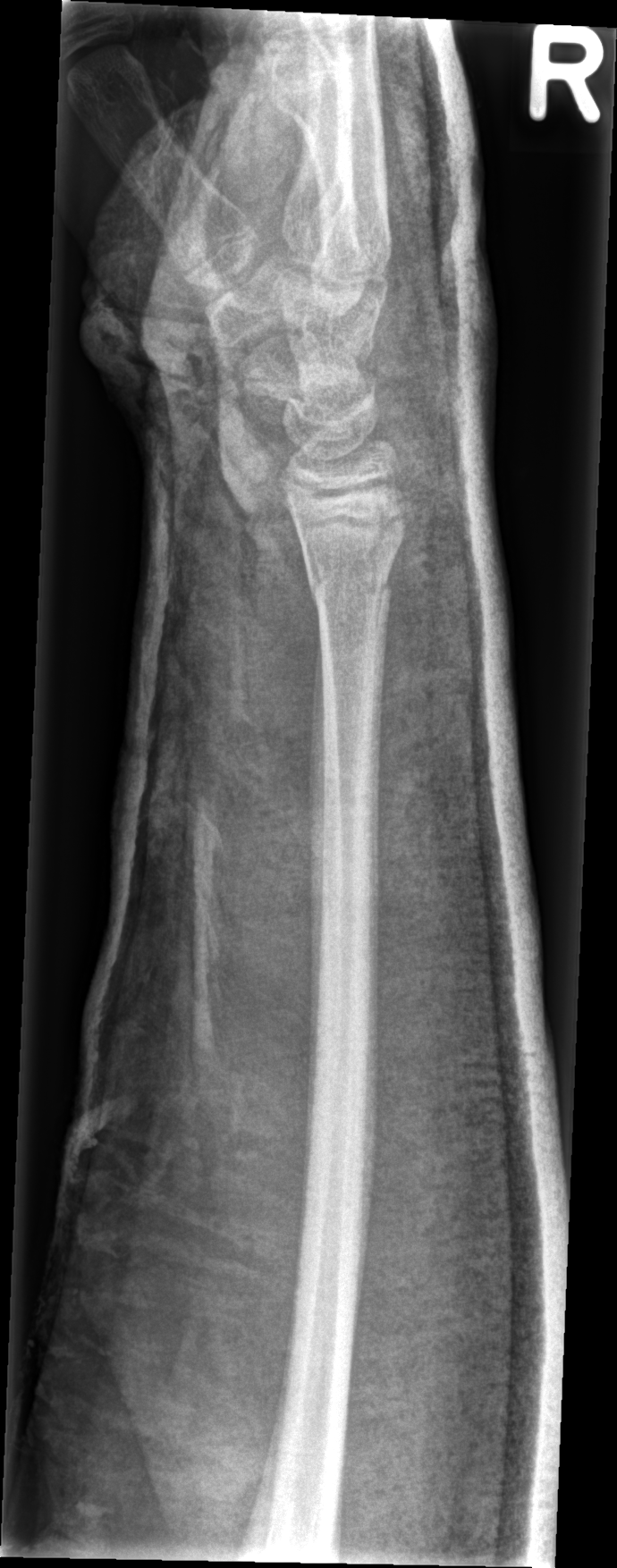
Lateral · right wrist plain film · 12.2y F
- Pixel coordinates, top-left origin, xyxy.
- Fx: (303, 546, 399, 624).
- AO code 23r-M/3.1; 23u-E/7.